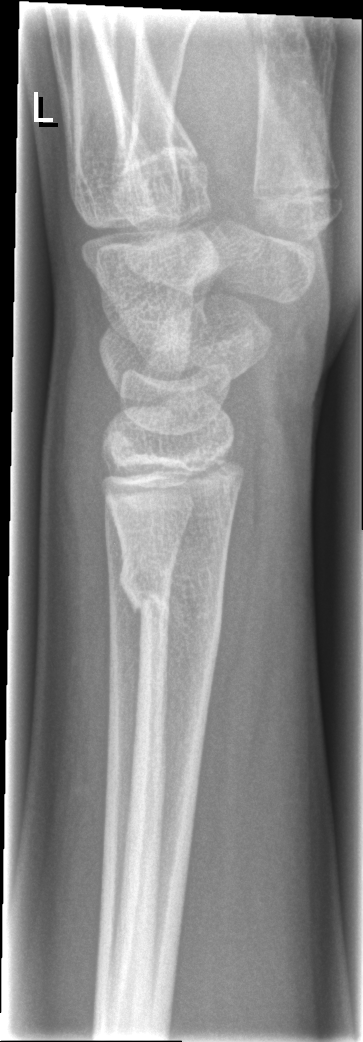 Lat view; left plain radiograph of the wrist; 10.7-year-old male; index exam; 363 by 1042 pixels:
Bone fracture identified at [x1=117, y1=549, x2=228, y2=625].